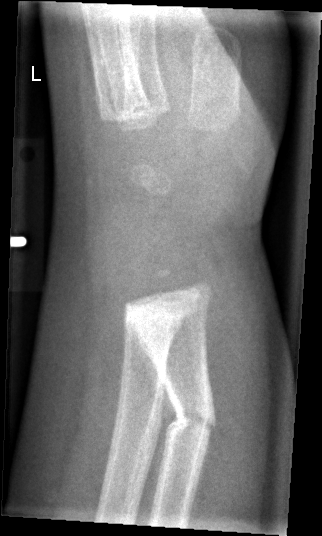

Lat projection · L wrist plain film
{"fracture": "(162, 394, 220, 449); (122, 303, 186, 347)", "periostealreaction": "(136, 327, 184, 504)"}